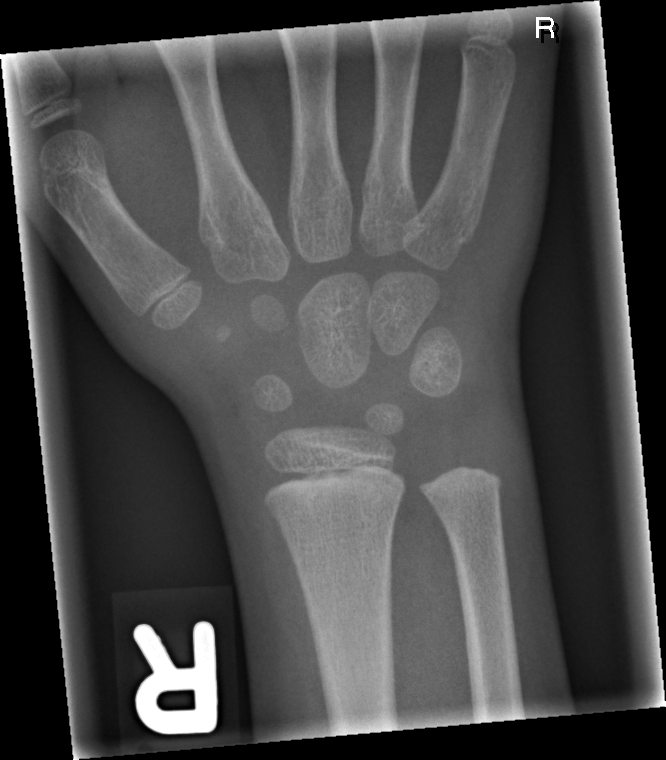
Right wrist radiograph · PA · 7.3y F · index exam
Fx = none labeled